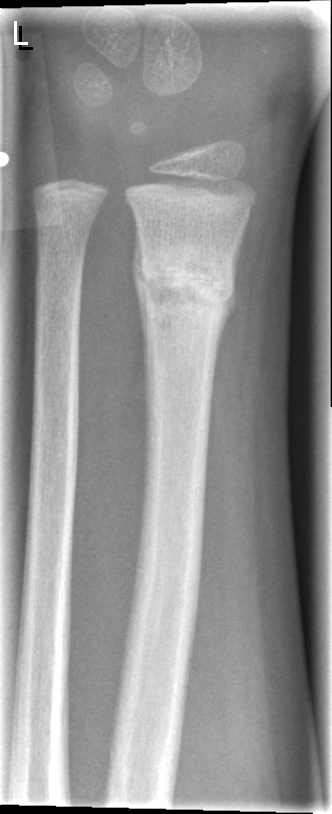

Left wrist plain film | posteroanterior projection | 4.8-year-old boy | 47.8 mm image width
AO/OTA classification: 23r-M/3.1.
Bone fracture identified at [x1=137, y1=246, x2=237, y2=335].
Periosteal reaction — [x1=133, y1=234, x2=146, y2=344].
Osteopenia.